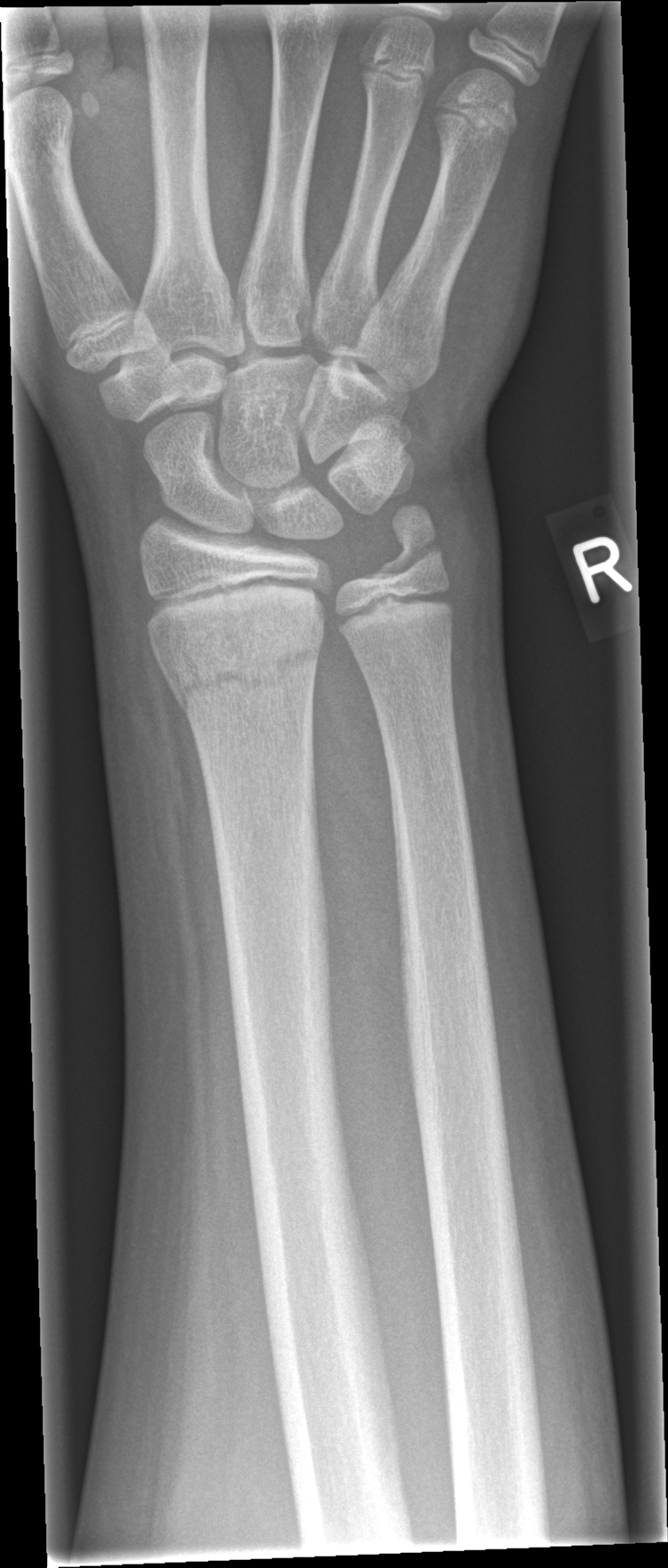 AP view, R wrist radiograph, index exam:
{"_coords": "coordinates are [x1, y1, x2, y2] in image pixels", "fracture": "[x1=168, y1=637, x2=325, y2=715]; [x1=365, y1=501, x2=452, y2=593]"}